PA projection · right wrist plain film. 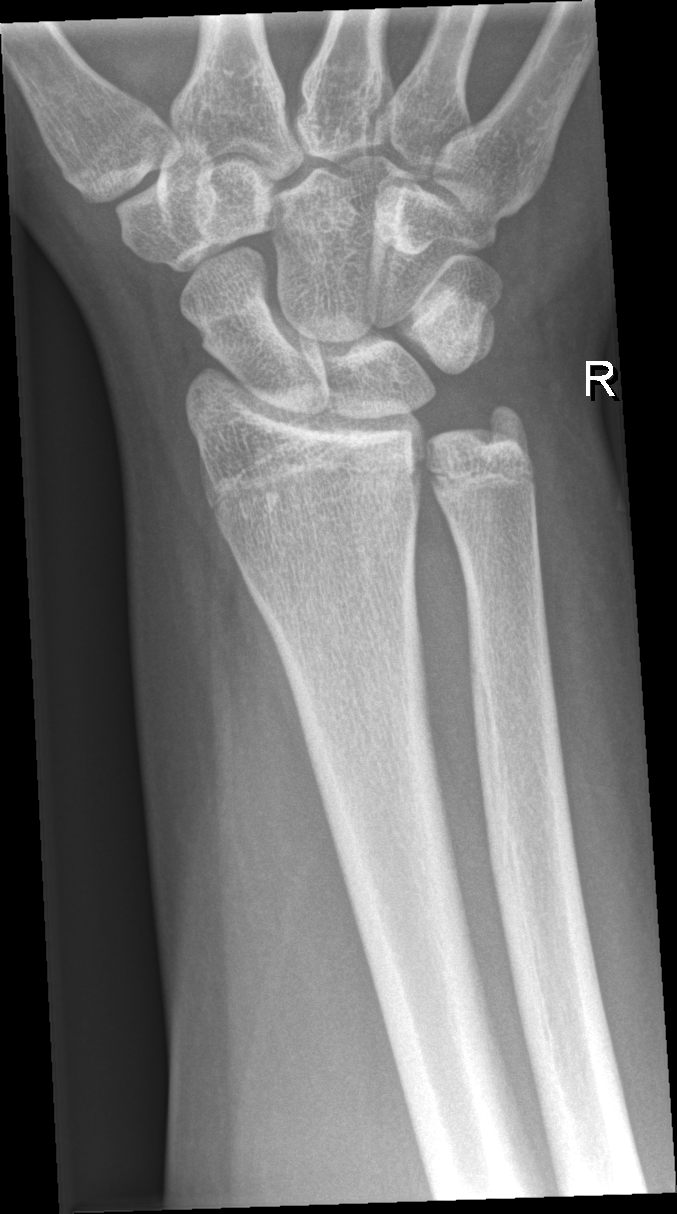

fracture = none labeled